Frontal projection; Rt wrist X-ray; acquired on Siemens; 539 by 612 pixels. 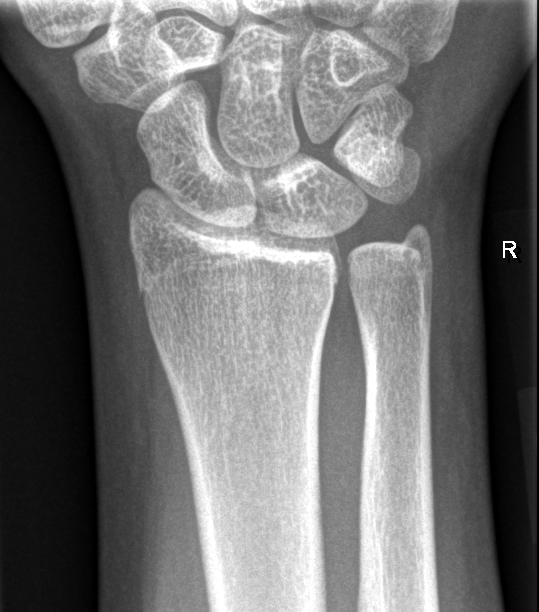 No fracture labeled.